Rt wrist radiograph · PA/AP view · girl, 16.4 yo · follow-up · in cast:
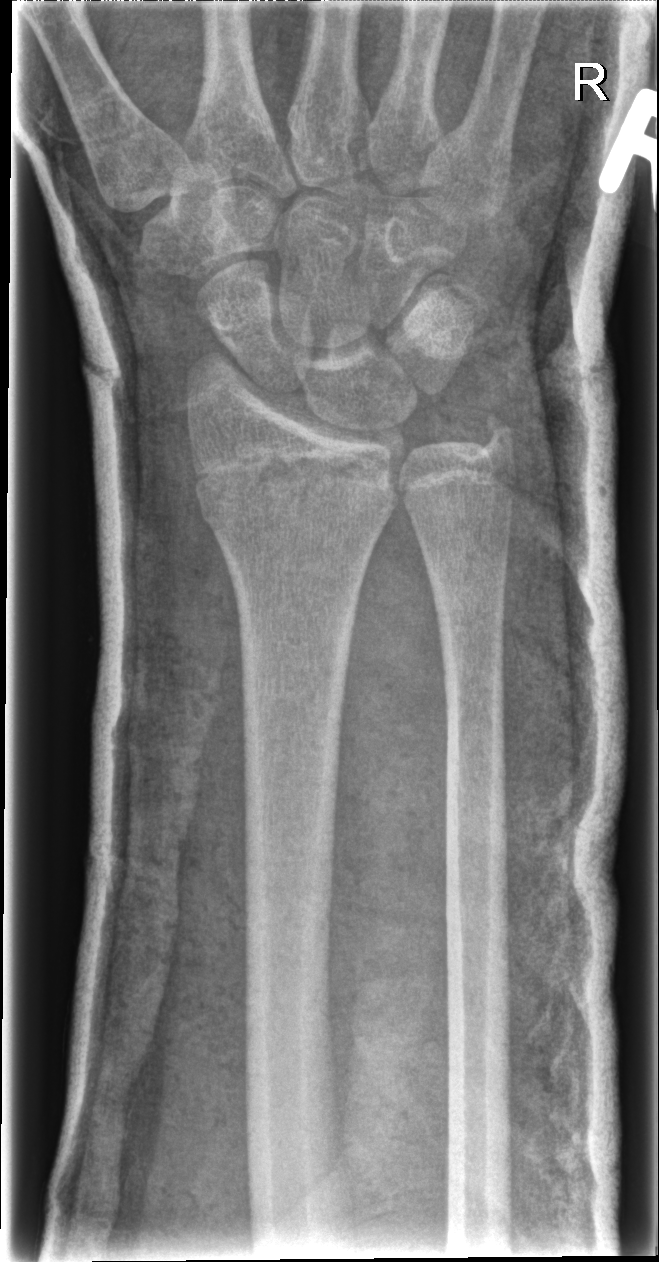 (pixel coordinates, top-left origin, xyxy)
Fracture = 190 443 401 544 | 459 407 524 475
AO/OTA = 23r-E/2.1; 23u-E/7